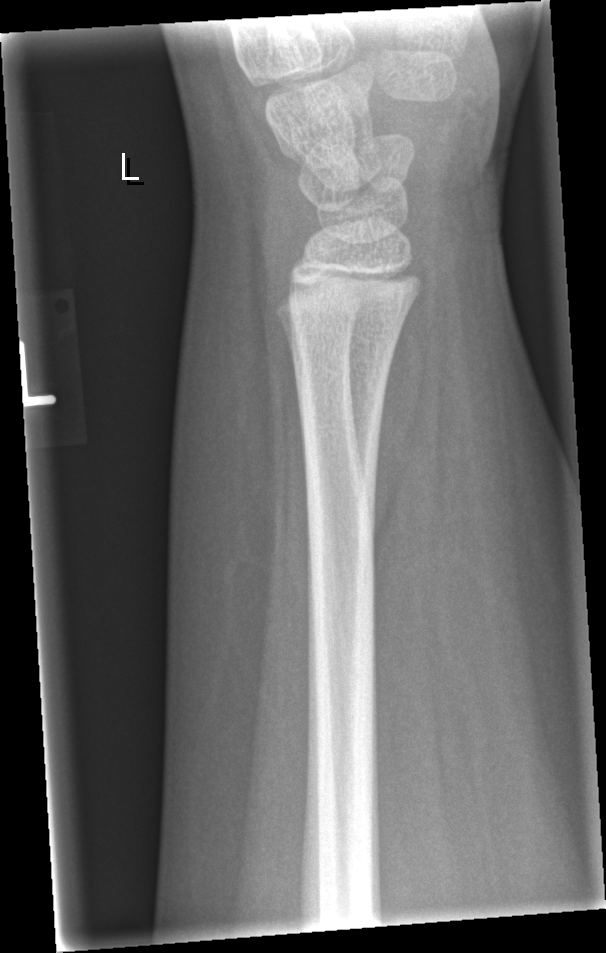

Lateral view, Lt wrist radiograph, age 9.6 y, male
Fx = none labeled